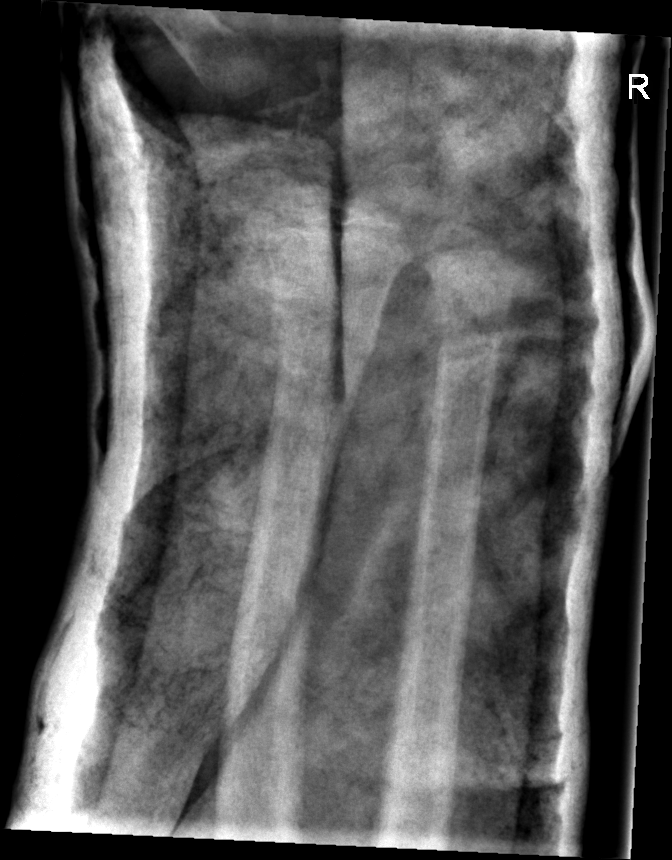

Posteroanterior projection; right wrist radiograph; subsequent exam; detector: Siemens; 672x860.
  fracture: 2 @ [269, 303, 380, 389] [428, 303, 511, 369]